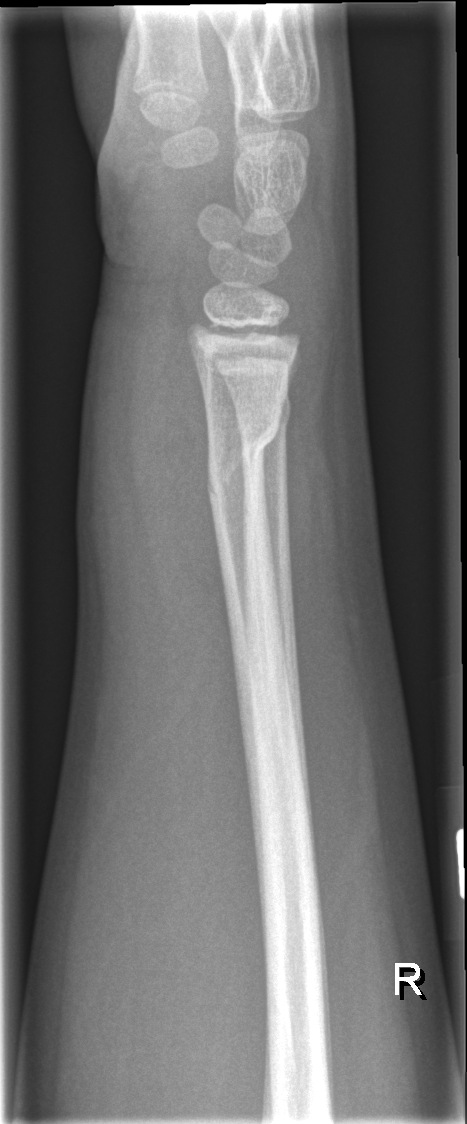

Right wrist plain film · lateral projection:
Findings: (bounding boxes in image-pixel xyxy) Fracture identified at (left=203, top=408, right=284, bottom=506). One pronator quadratus fat-pad sign at (left=140, top=315, right=226, bottom=601).